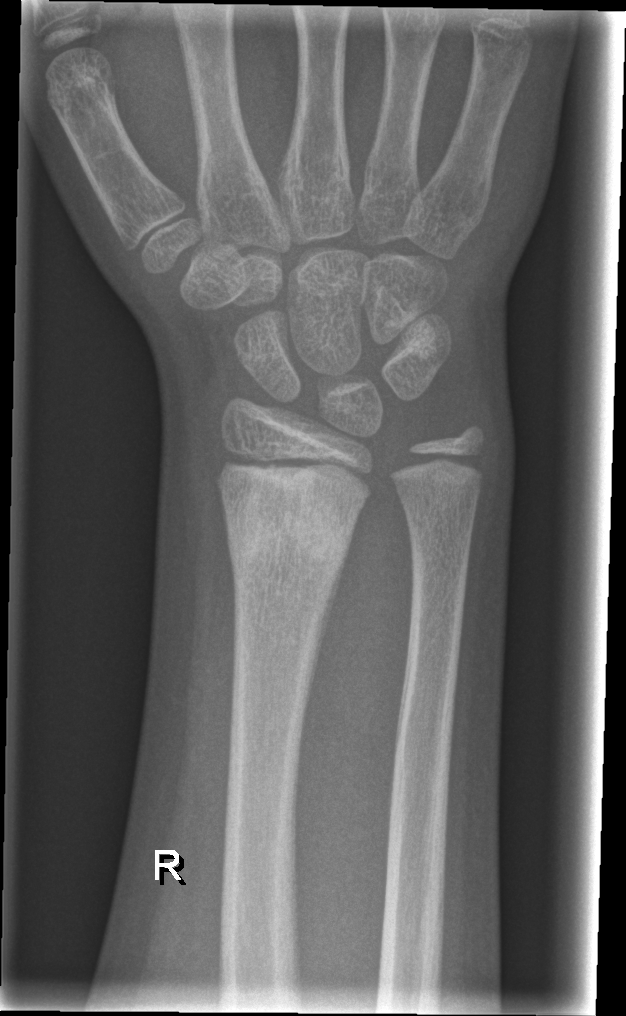

Posteroanterior projection, Rt wrist X-ray, 9.6y F, subsequent exam, 626x1016.
* Fx — [218, 472, 357, 579].
* AO code 23r-M/2.1.